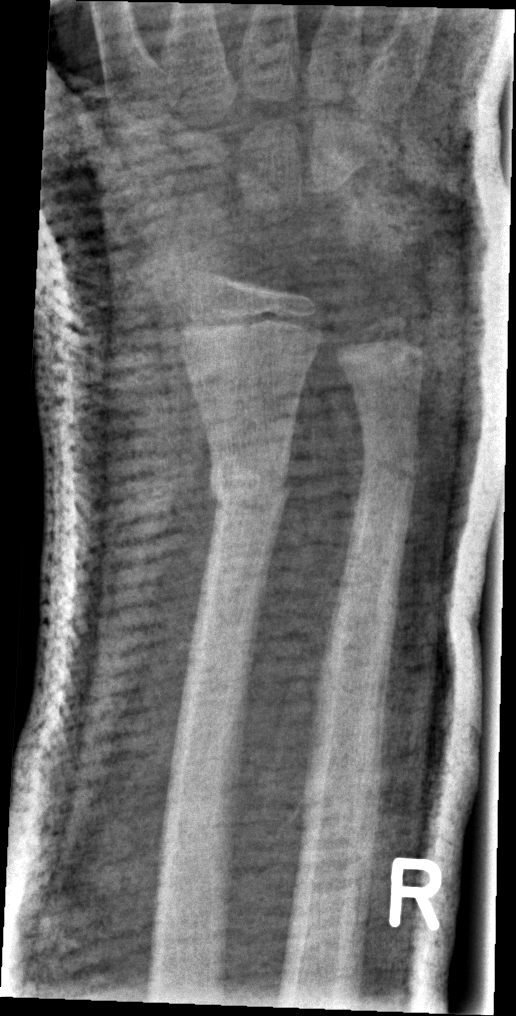

PA view; right wrist pediatric wrist radiograph; male, 9.1 yo; cast present
(pixel coordinates, top-left origin, xyxy)
bone fracture = <204,452>-<294,524>, <358,444>-<422,498>